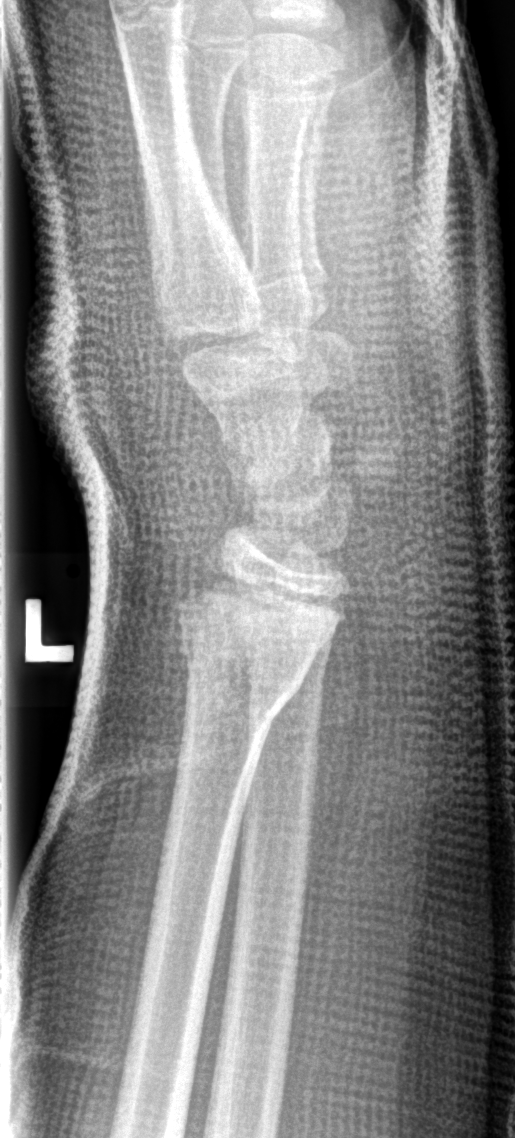
Lat projection · Lt plain radiograph of the wrist · boy, 11.1 yo —
* One bone fracture at bbox(166, 605, 327, 732).